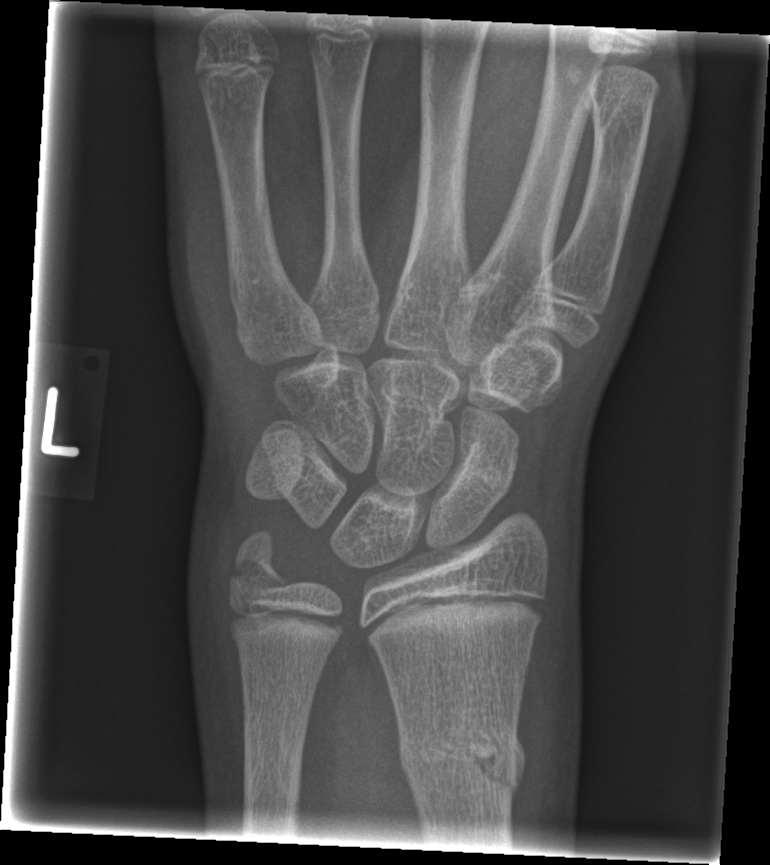 Left wrist plain film; PA projection; 10.9-year-old female; Siemens; 110.9 mm image width:
AO classification = 23r-M/3.1; 23u-E/7
Bone fracture = 2 @ (395, 718, 530, 806) (223, 527, 292, 601)